Left wrist plain film · lateral view · age 12.3 y, male · initial study 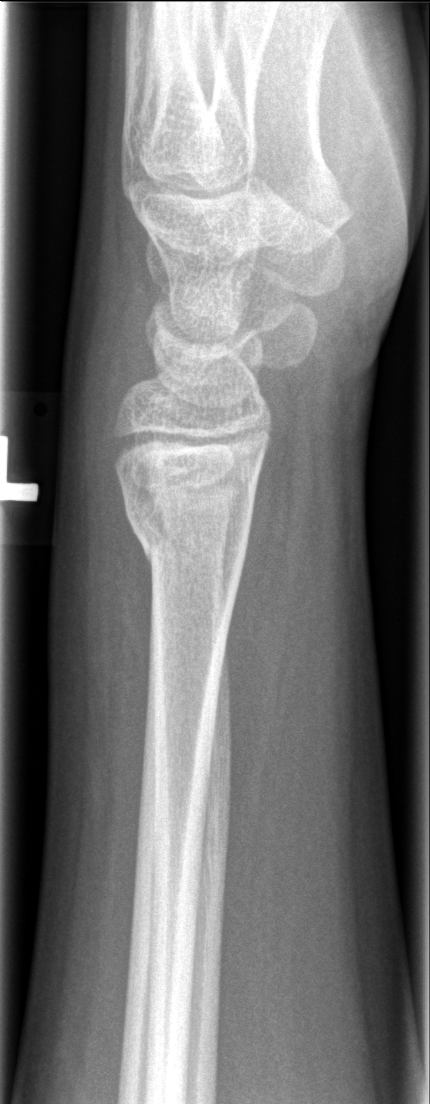
FINDINGS: (pixel coordinates, top-left origin, xyxy) Fracture classified AO/OTA 23-M/2.1; 23u-E/7. Fracture identified at [118, 485, 259, 590].